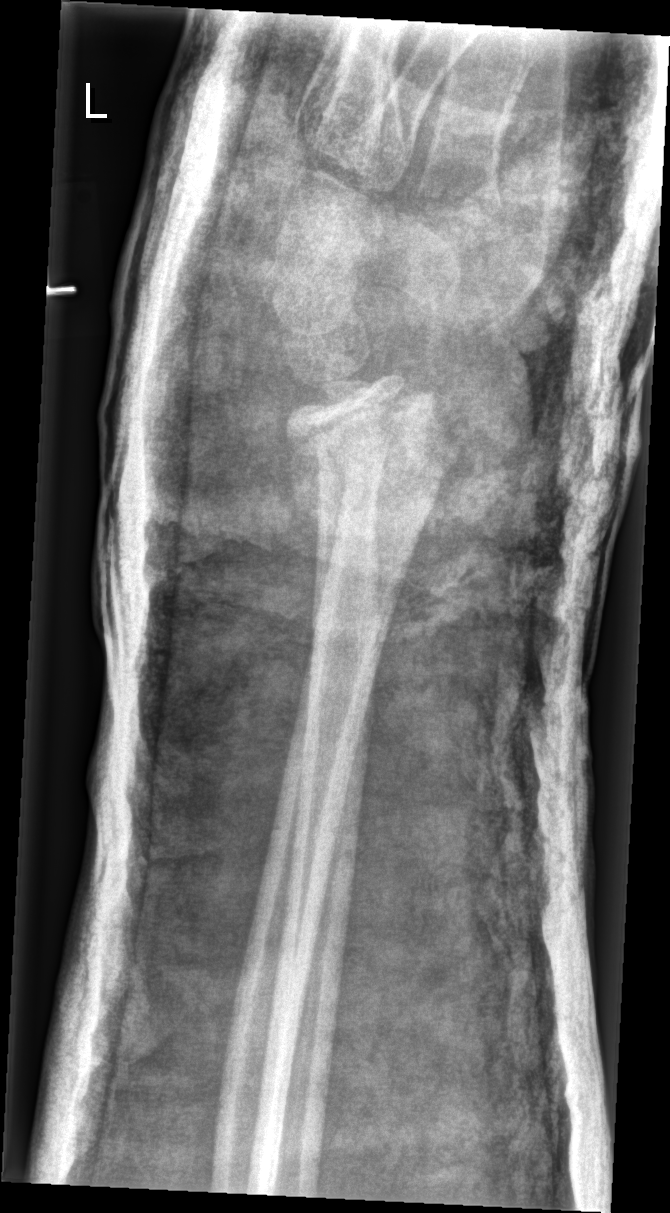

Left wrist XR · lateral view · cast in situ —
AO code = 23r-E/2.1; 23u-E/7
fracture = 1 @ <281,382>-<468,515>